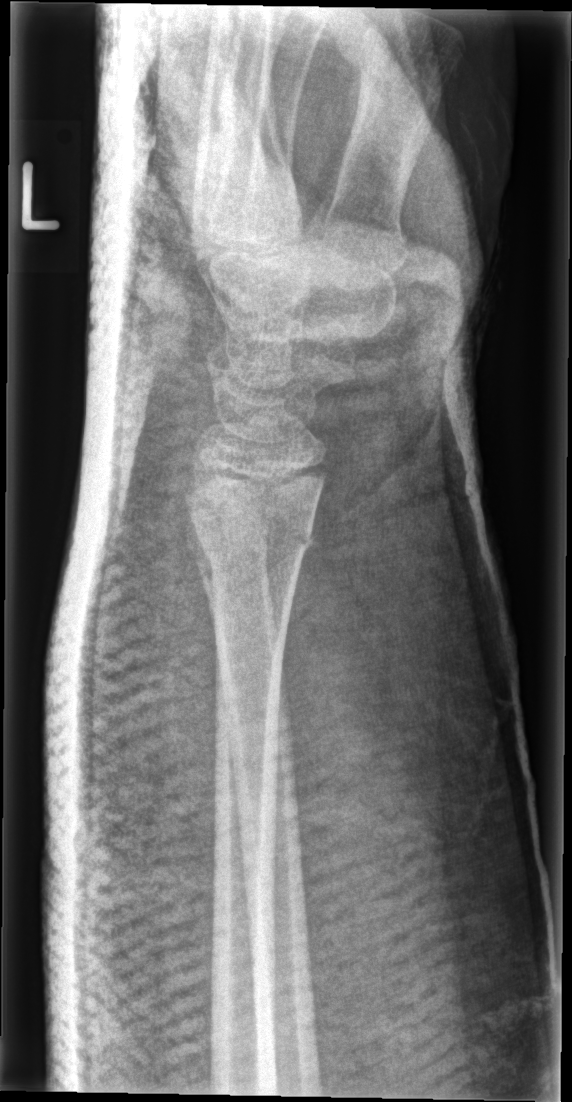

Lt wrist plain film, lat, 10.3y F, 572x1102.
(boxes as x1,y1,x2,y2 (top-left / bottom-right, pixel units))
Fracture = bbox(181, 475, 322, 570)
AO code = 23r-M/3.1